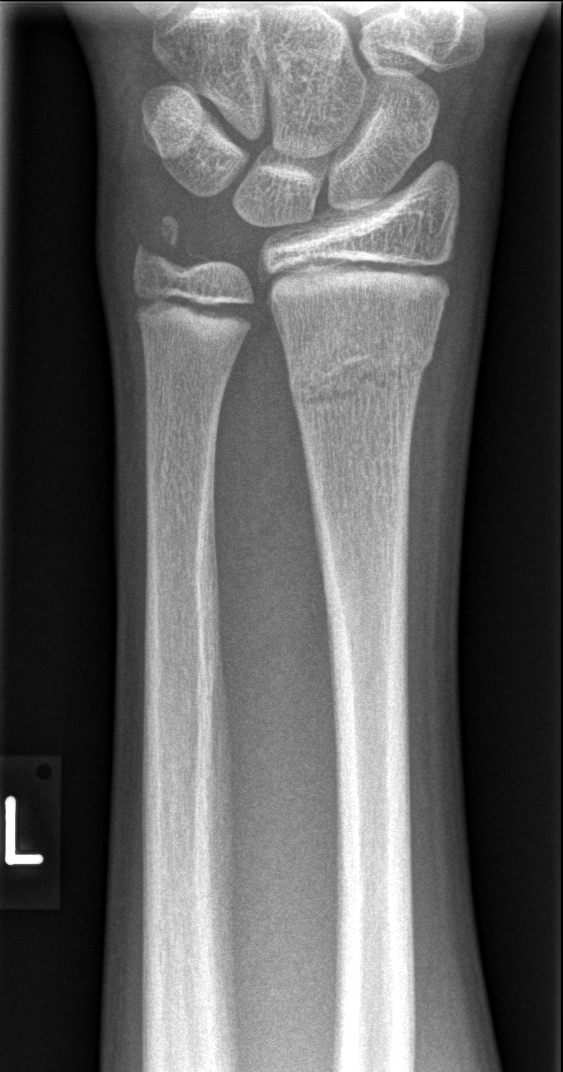
Lt wrist plain film; frontal; male, 13.2 yo; image width 81.1 mm.
• Fx identified at [284, 319, 439, 412] [131, 209, 214, 275].